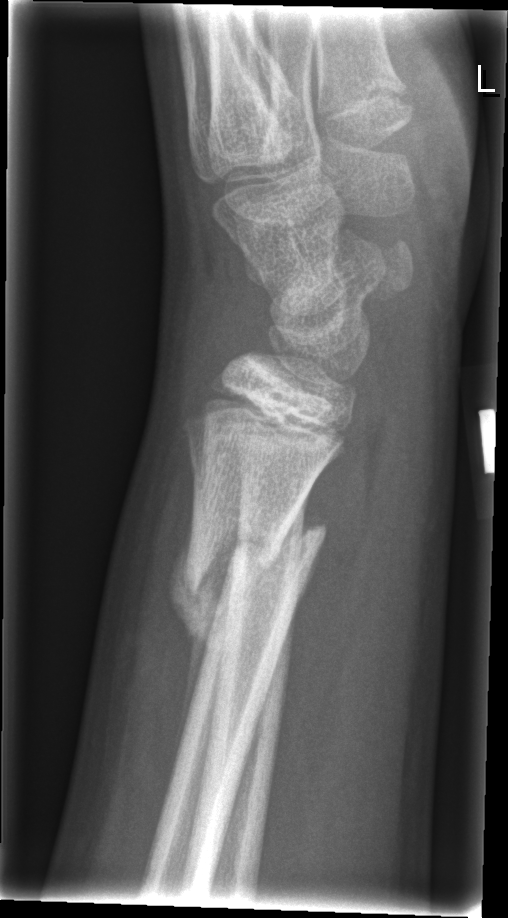
Left wrist pediatric wrist radiograph | lat
  fracture: 1 @ [177, 516, 329, 640]
  ao: 23r-M/3.1
  periostealreaction: 1 @ [164, 501, 240, 809]